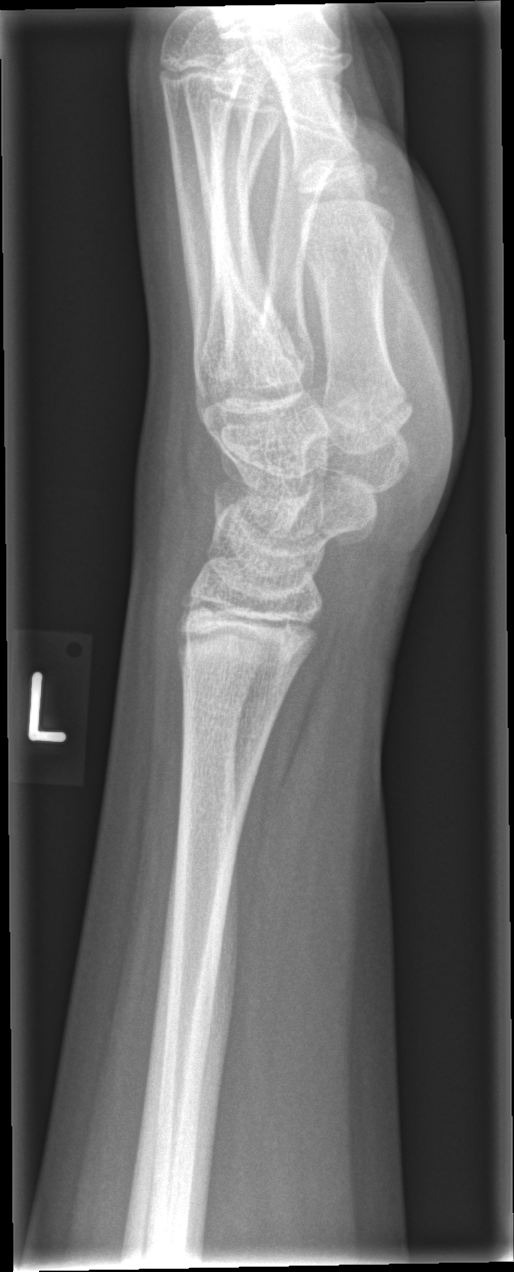
Lateral; left wrist plain film
No fracture annotation.